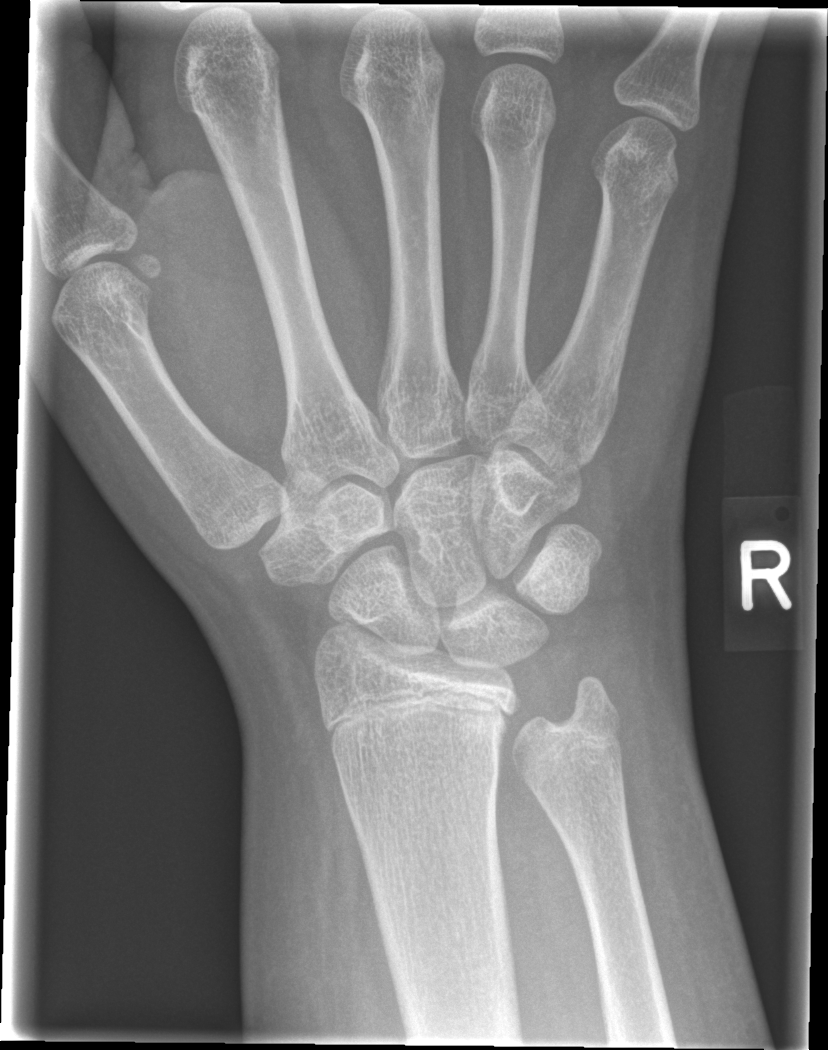

Frontal projection, right wrist X-ray, age 14 y, female, acquired on Siemens, image size 828x1050.
{"fracture": "none labeled"}